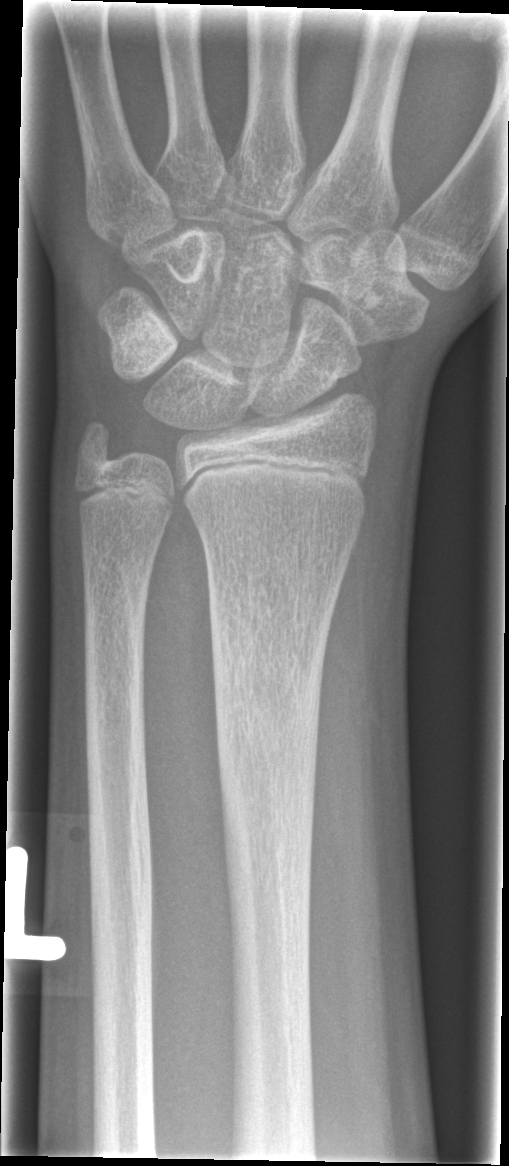

Lt plain radiograph of the wrist · PA/AP projection · age 14.2 y, female · image size 509x1166
fracture: 1 @ 208 582 325 844